Frontal projection · R wrist plain film · female, 16.9 yo · index exam · detector: Siemens 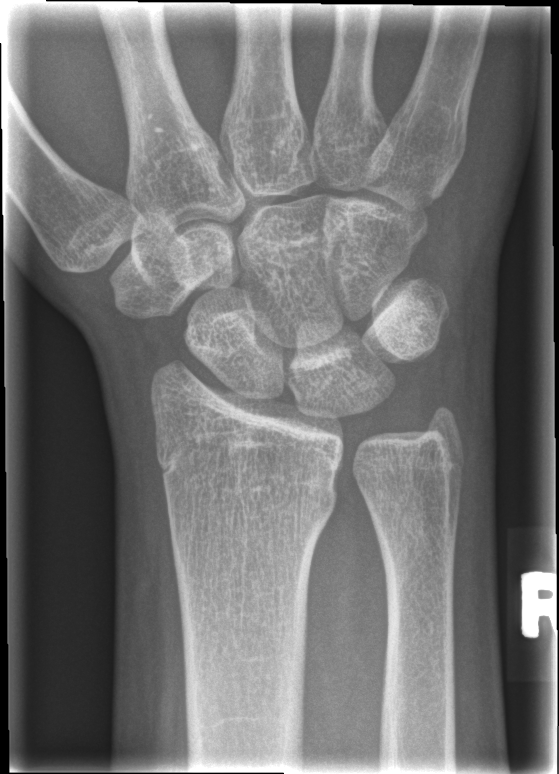
No fracture labeled.